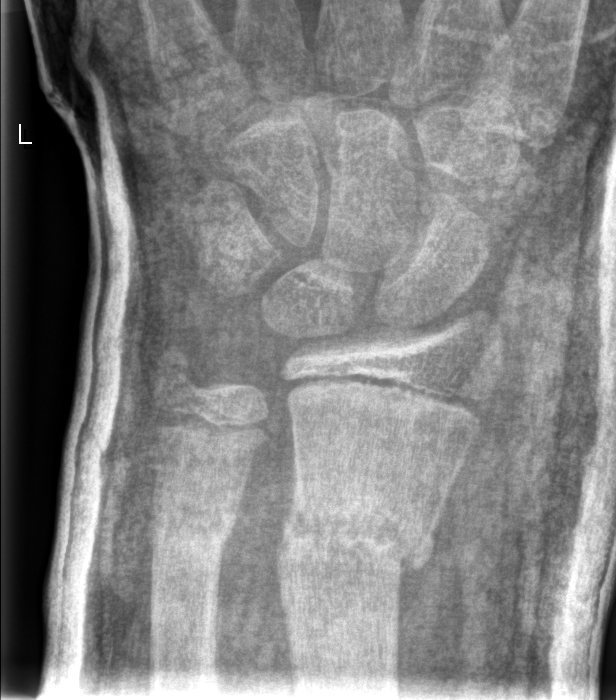 Frontal view; left wrist plain film; 616 x 700 px
* Bone fractures — 272,462,445,604
  145,488,242,567
  150,344,208,401.